Lat projection · right wrist radiograph · male, 12.4 yo · 63.1 mm image width:

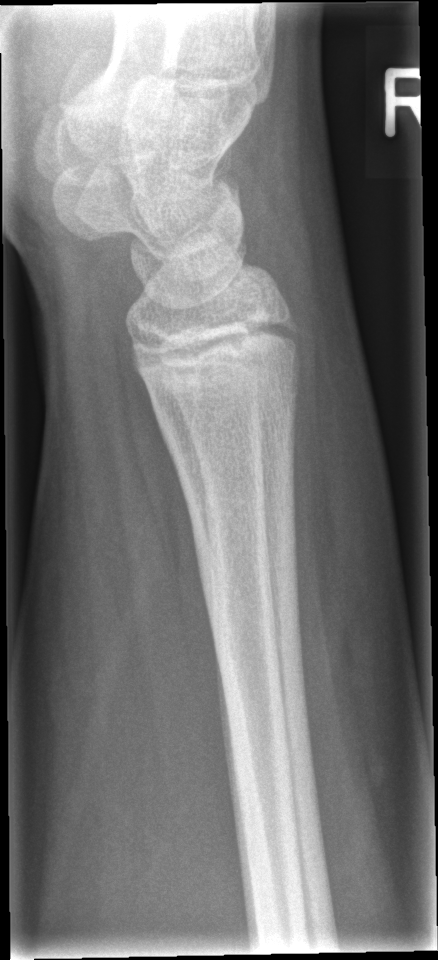
Pixel coordinates, top-left origin, xyxy.
Bone fracture: 128,310,311,404.
Decreased bone density (osteopenia).